R pediatric wrist radiograph | lateral projection | 3.9-year-old boy | 101.1 mm image width — 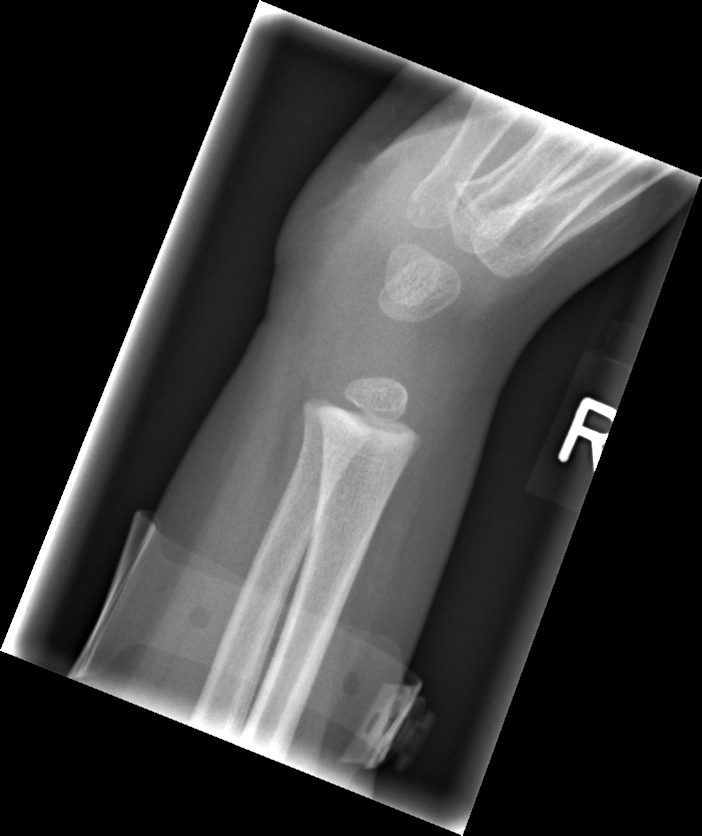 fracture: none labeled